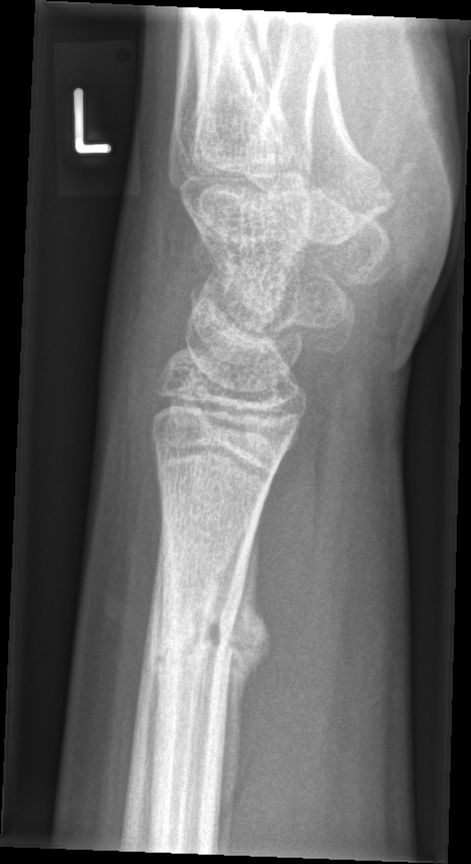

Lat view; Lt wrist X-ray; follow-up; 471 by 864 pixels.
{"osteopenia": "present", "periostealreaction": "1 @ bbox(215, 511, 274, 854)", "ao": "23r-M/3.1; 23u-M/2.1", "fracture": "1 @ bbox(144, 597, 243, 682)"}